Lt wrist X-ray, 6.5y F.

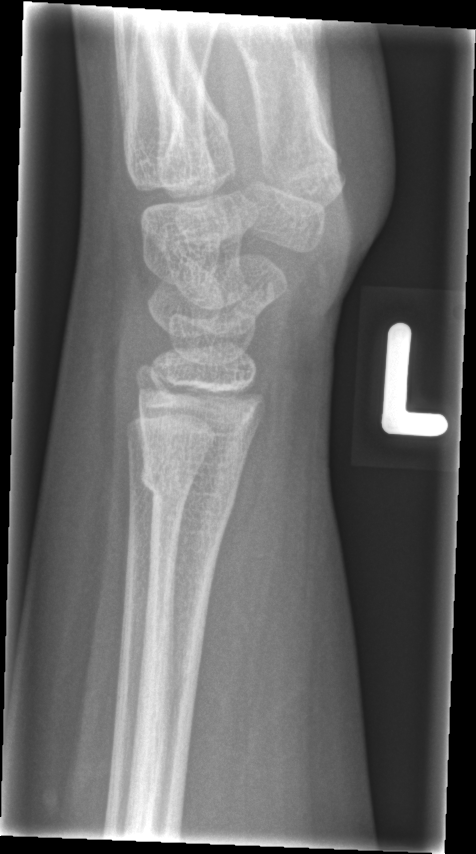   fracture: (136, 450, 241, 523)